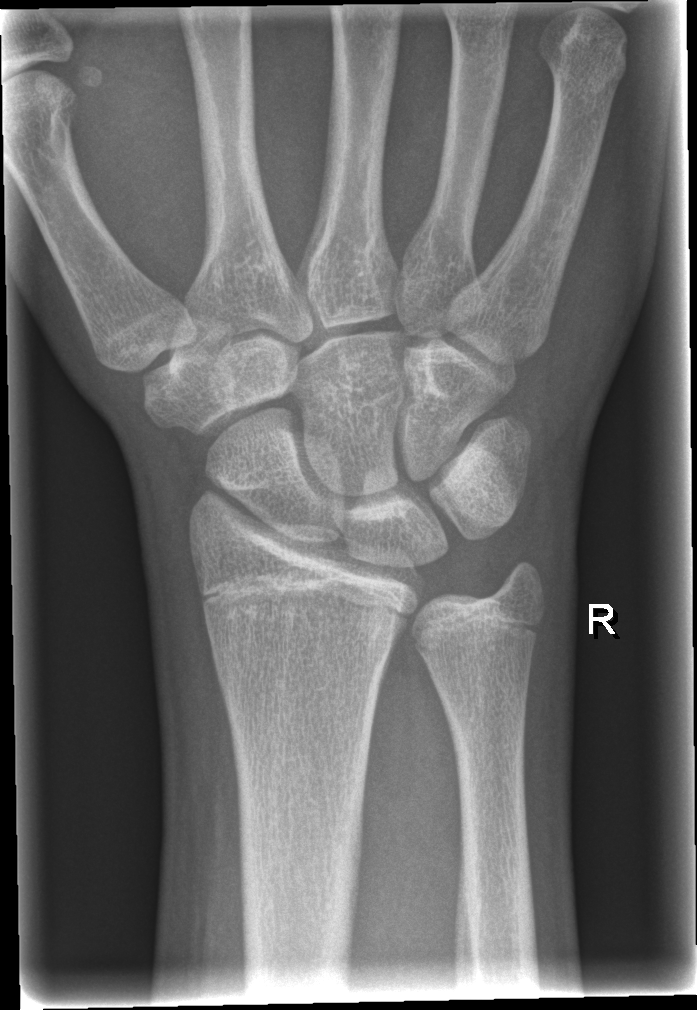 Posteroanterior view; right wrist XR; 16-year-old boy; Siemens —
No fracture annotation.